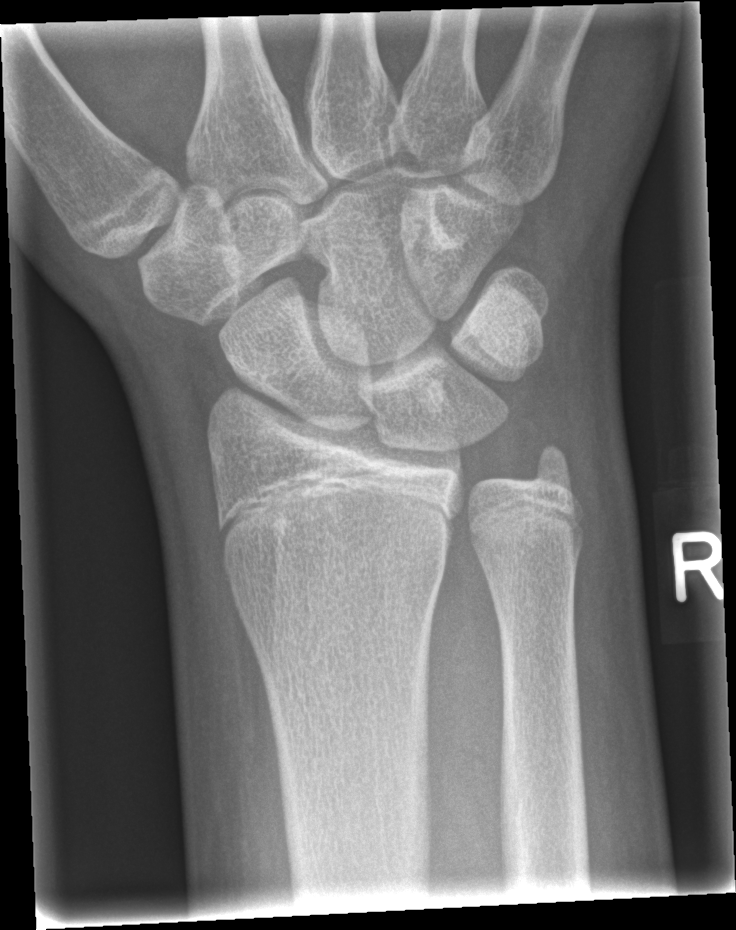
Posteroanterior projection · Rt wrist plain film.
bone fracture: none labeled